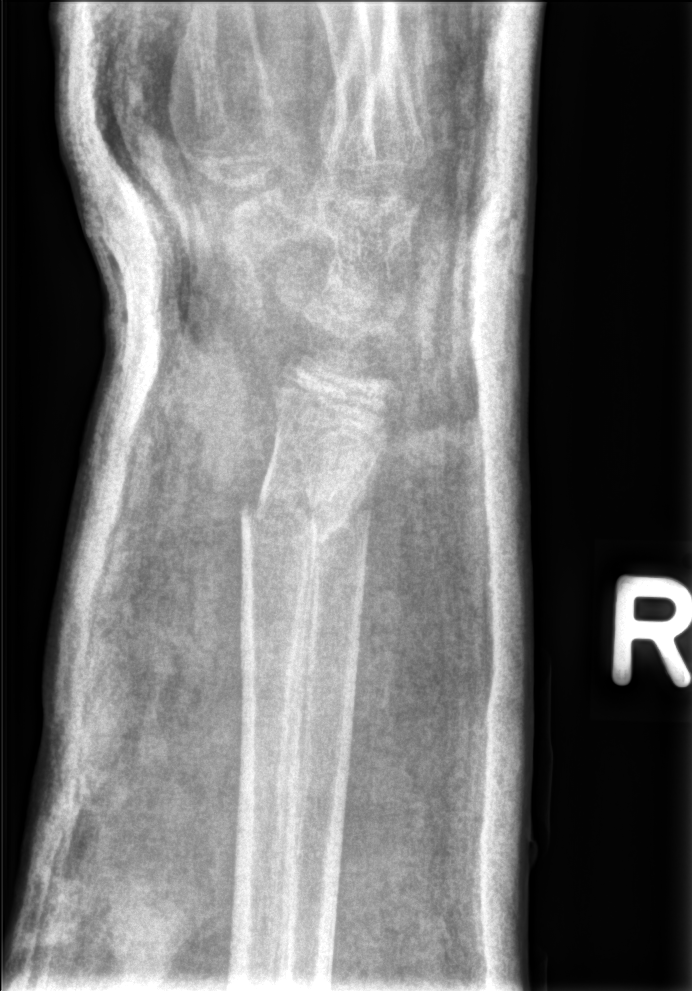

Lateral | Rt plain radiograph of the wrist:
Fracture: bbox(234, 472, 356, 557)
AO classification: 23r-M/3.1; 23u-E/7